Lt pediatric wrist radiograph · lat view · pediatric patient (boy, age 14.8) · in cast · image width 75.5 mm:
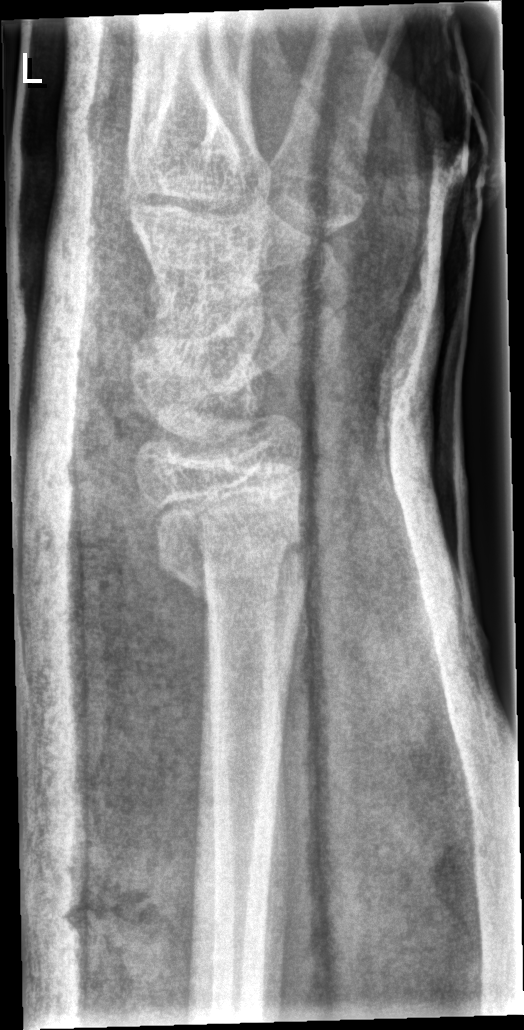
FINDINGS: One fracture at 158,543,315,608.